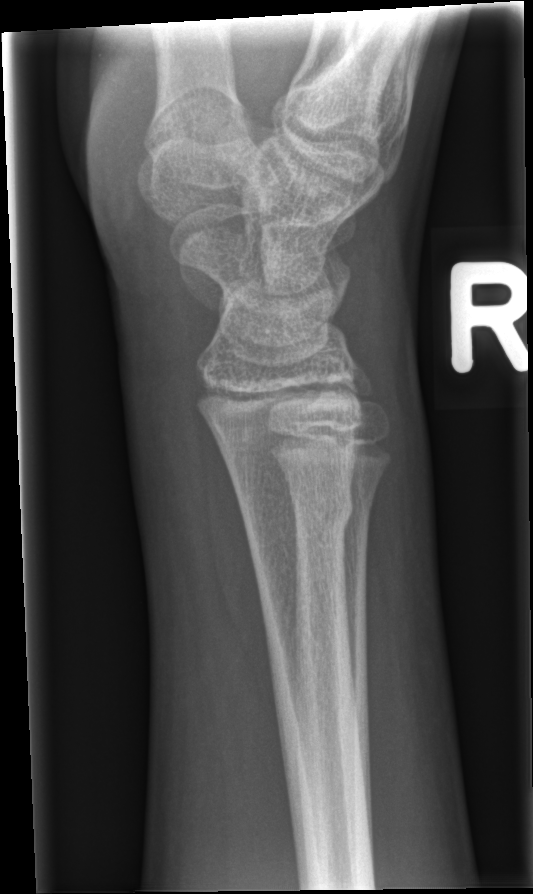

Lateral; right wrist X-ray; 14.3y M:
Bone fracture — 237,486,355,533. AO/OTA classification: 23r-M/2.1.